AP; Rt wrist XR; cast in situ —

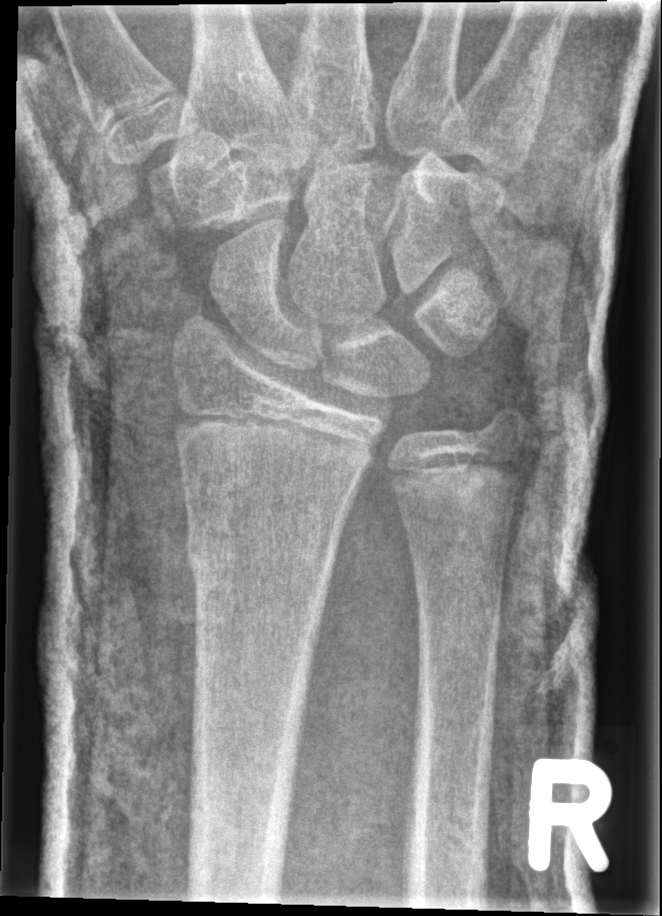
FINDINGS: Fracture classified AO/OTA 23r-M/2.1. Bone fracture — <181,522>-<339,584>.